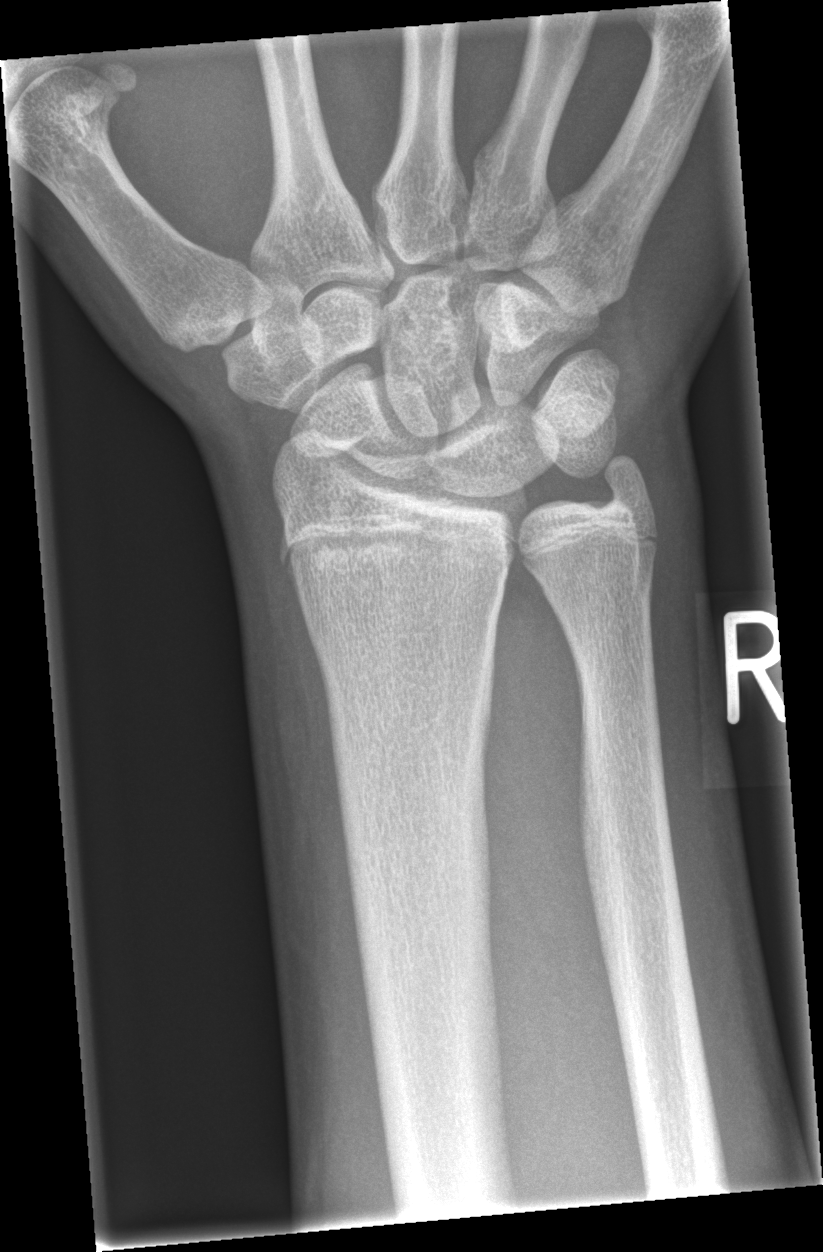

PA/AP view · right plain radiograph of the wrist · image 118.5 mm wide
Fx: none.